Lt pediatric wrist radiograph · lat projection.

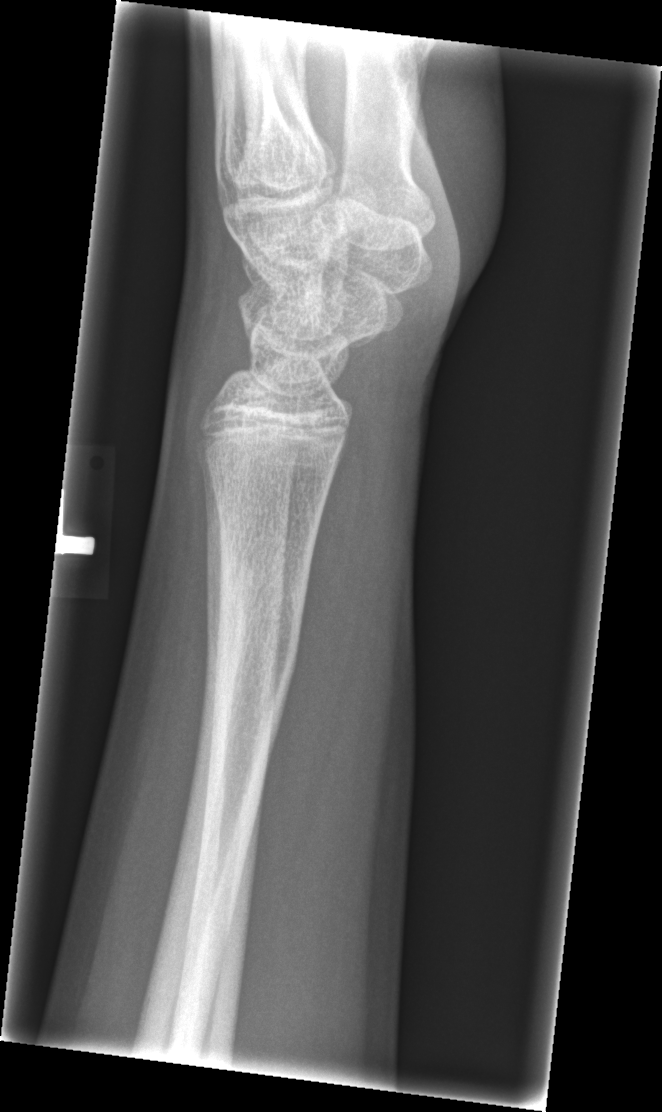 Coordinates are [x1, y1, x2, y2] in image pixels. Fracture classified AO/OTA 23r-M/2.1; 23u-E/7. One bone fracture at <204,513>-<314,676>.